Left wrist X-ray, lateral projection: 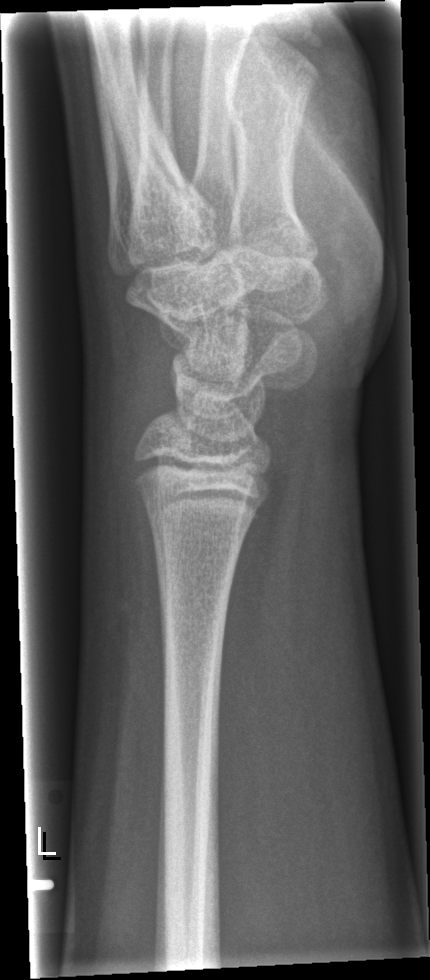 {"fracture": "none labeled"}